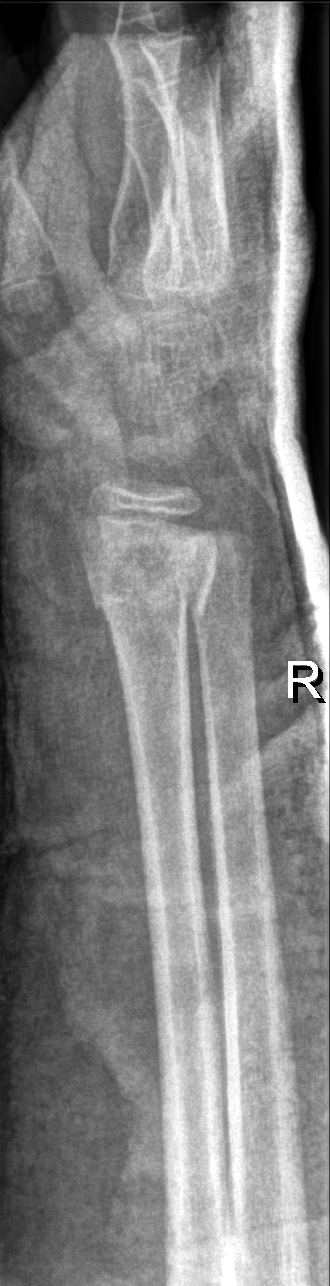 Right wrist X-ray, lat projection, in cast
{"_coords": "pixel coordinates, top-left origin, xyxy", "ao": "23r-M/3.1", "fracture": "bbox(85, 556, 218, 632)"}